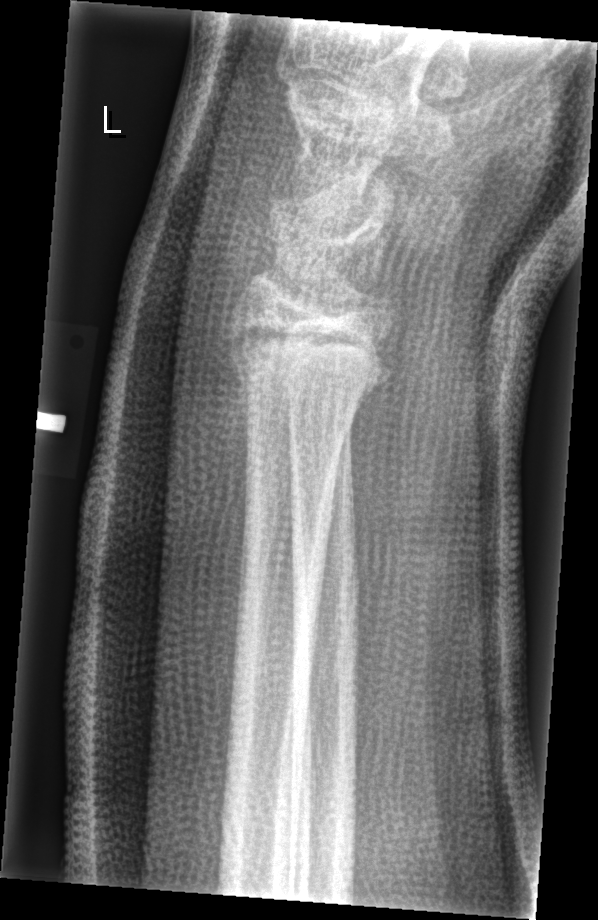
Lt wrist XR | lateral projection | follow-up | cast in situ
(pixel coordinates, top-left origin, xyxy)
Q: Is there a fracture?
A: Fx identified at (left=223, top=320, right=398, bottom=407)
Q: AO code?
A: AO code 23r-E/2.1; 23u-E/7